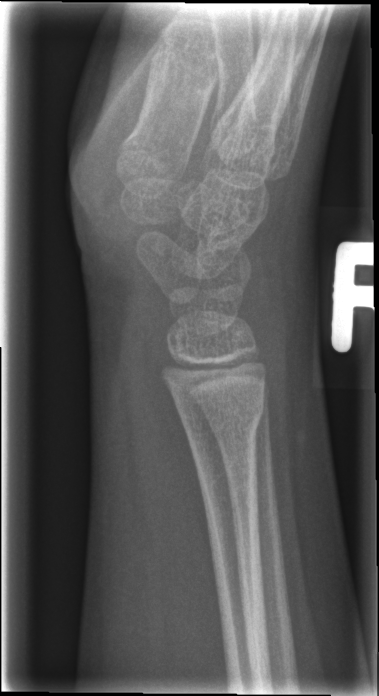
Lateral view; R wrist radiograph; 6.4-year-old girl; acquired on Siemens —
Boxes as x1,y1,x2,y2 (top-left / bottom-right, pixel units). Fracture identified at 176 396 267 451. AO/OTA classification: 23r-M/2.1.